L plain radiograph of the wrist, lat view, pediatric patient (boy, age 14.4)
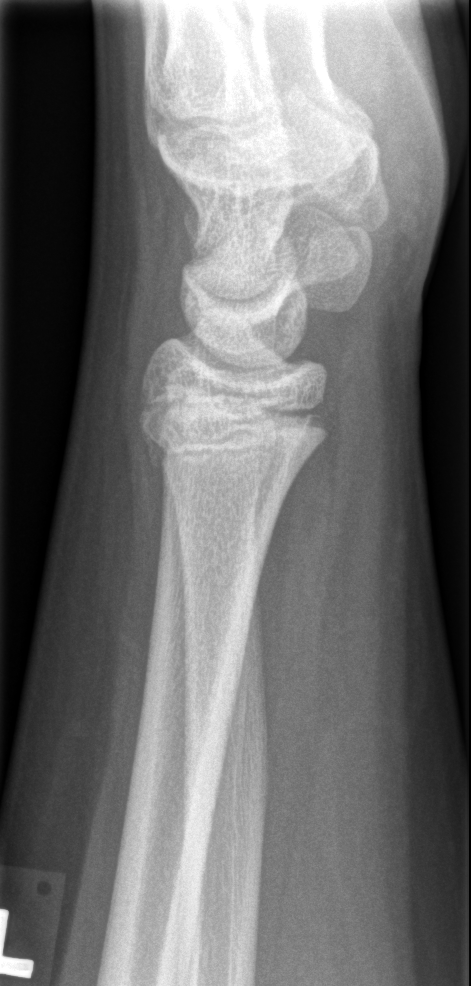
(pixel coordinates, top-left origin, xyxy)
AO/OTA: 23r-E/2.1
fracture: 1 @ bbox(132, 394, 330, 481)